Posteroanterior projection; left wrist plain film; cast present:

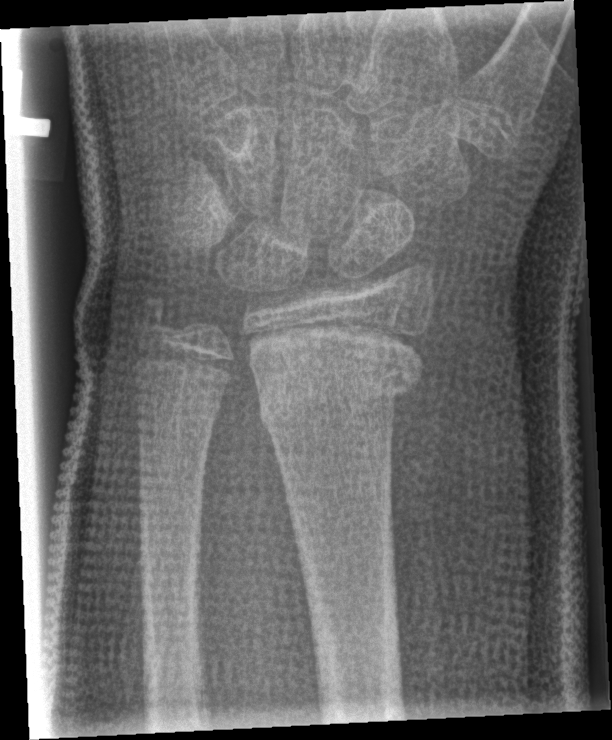
Coordinates are [x1, y1, x2, y2] in image pixels. Fracture classified AO/OTA 23r-M/3.1; 23u-M/2.1; 23u-E/7. Bone fractures — bbox(256, 346, 423, 437) bbox(129, 289, 178, 339).